Posteroanterior projection, Lt pediatric wrist radiograph, initial study, detector: Siemens, 523 x 804 px — 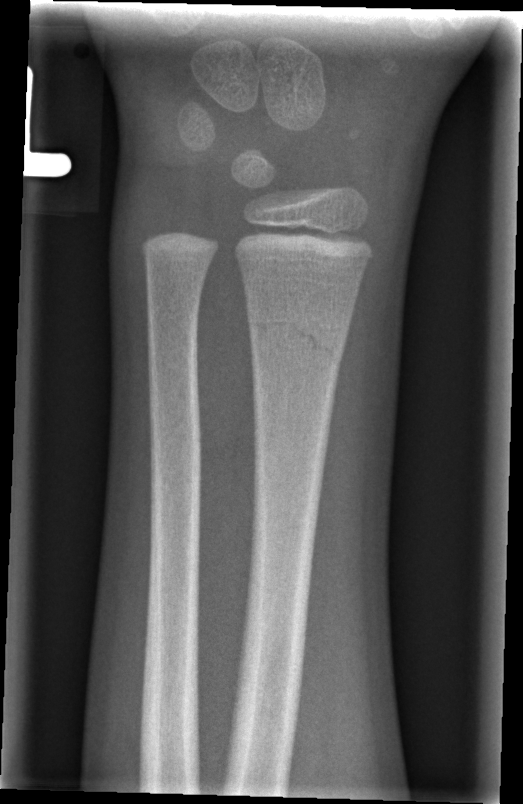
# boxes as x1,y1,x2,y2 (top-left / bottom-right, pixel units)
fracture: (243, 297, 351, 373)